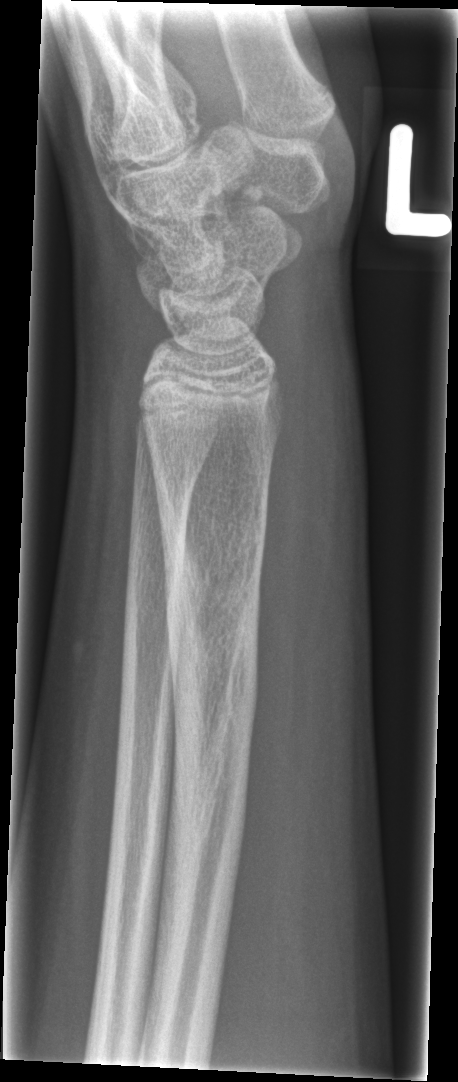

L wrist X-ray; lateral view; female, 14.2 yo; follow-up; image size 458x1082:
bone fracture = 1 @ (left=157, top=499, right=266, bottom=878)